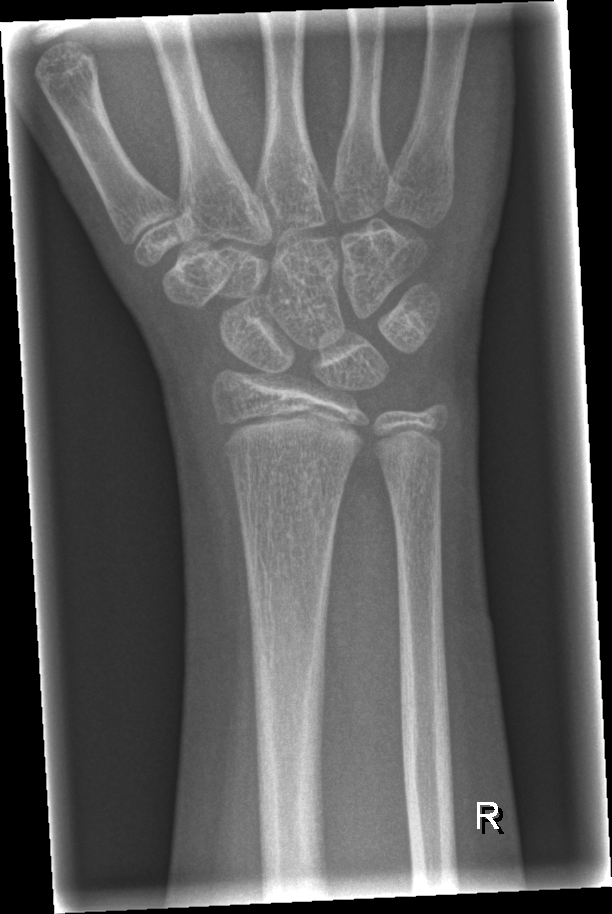
Posteroanterior · right wrist plain radiograph of the wrist · age 9.9 y, girl —
FINDINGS: No fracture annotation.